L wrist plain film | PA/AP projection | 13-year-old boy | cast in situ | 680x1112. 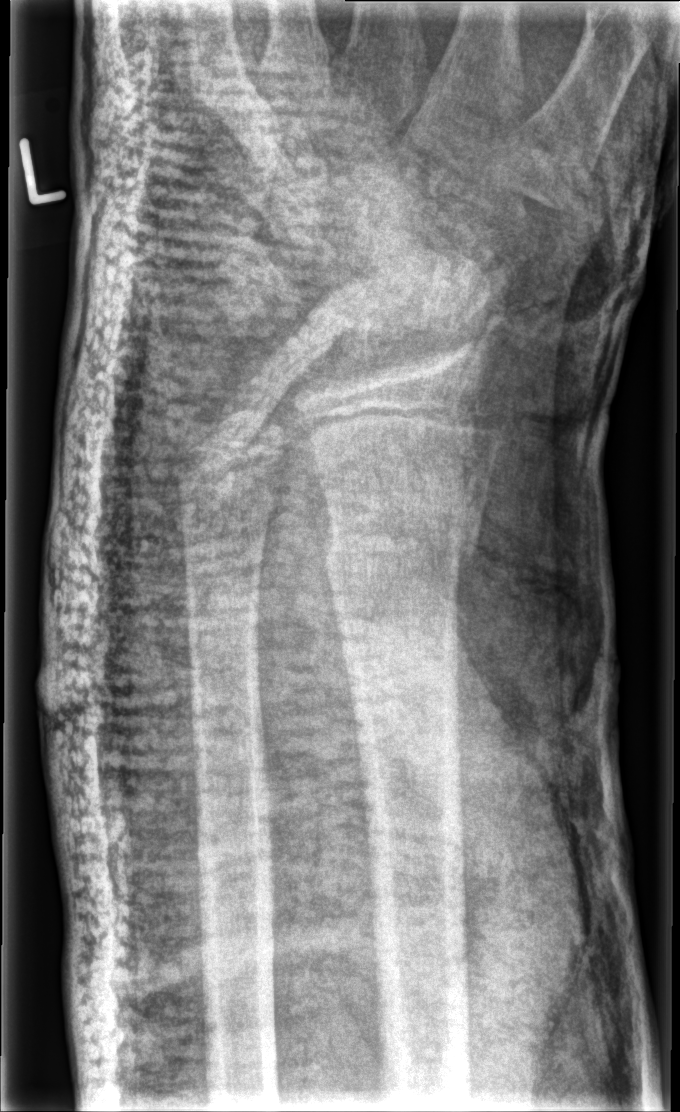
fracture: bbox(319, 491, 479, 596)